L wrist X-ray | AP view | pediatric patient (female, age 9.5) | acquired on Siemens 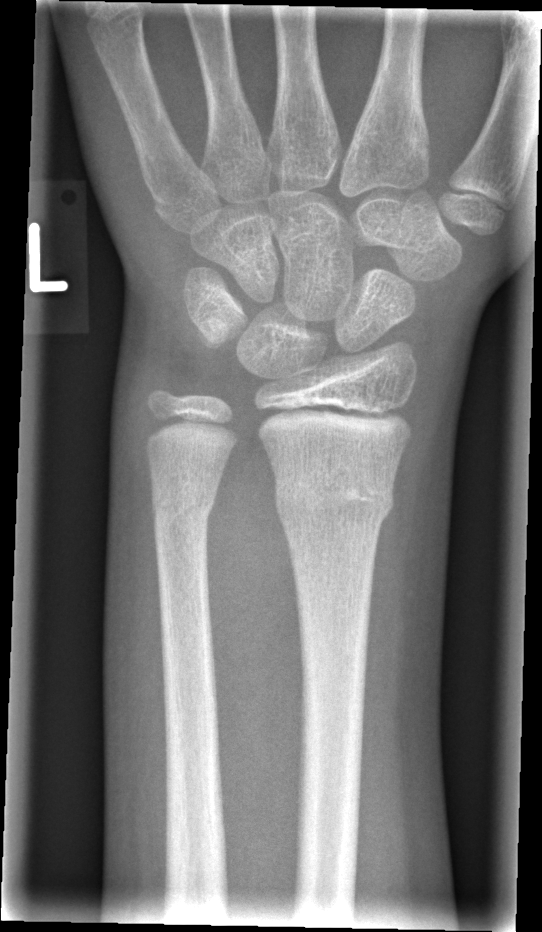 - Two Fx at [271, 469, 397, 530], [148, 486, 214, 530].